Lat | R wrist radiograph.

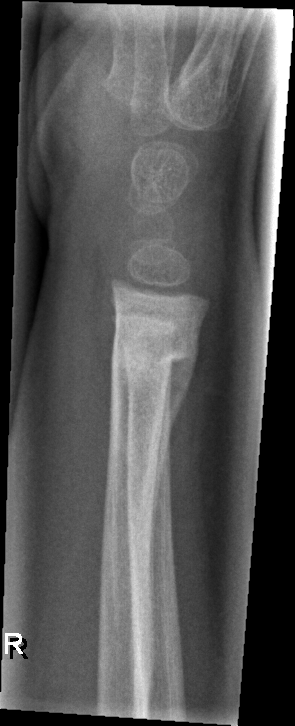

Fracture classified AO/OTA 23r-M/2.1.
One periosteal reaction at 152,356,197,534.
Osteopenia.
Fracture identified at 106,332,201,393.